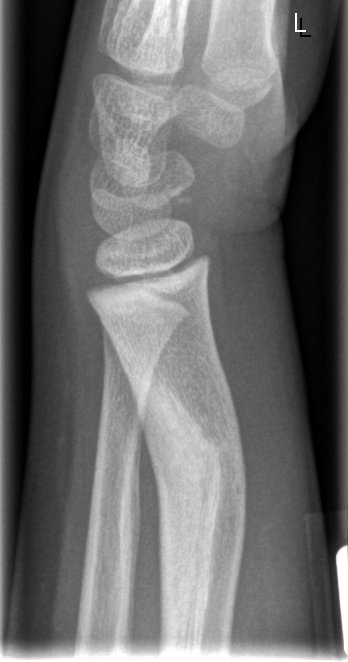 Lat view · L pediatric wrist radiograph · age 5.6 y, female · 348 x 662 px —
Fx = <127,369>-<249,632>
AO code = 23r-M/3.1; 23u-E/7